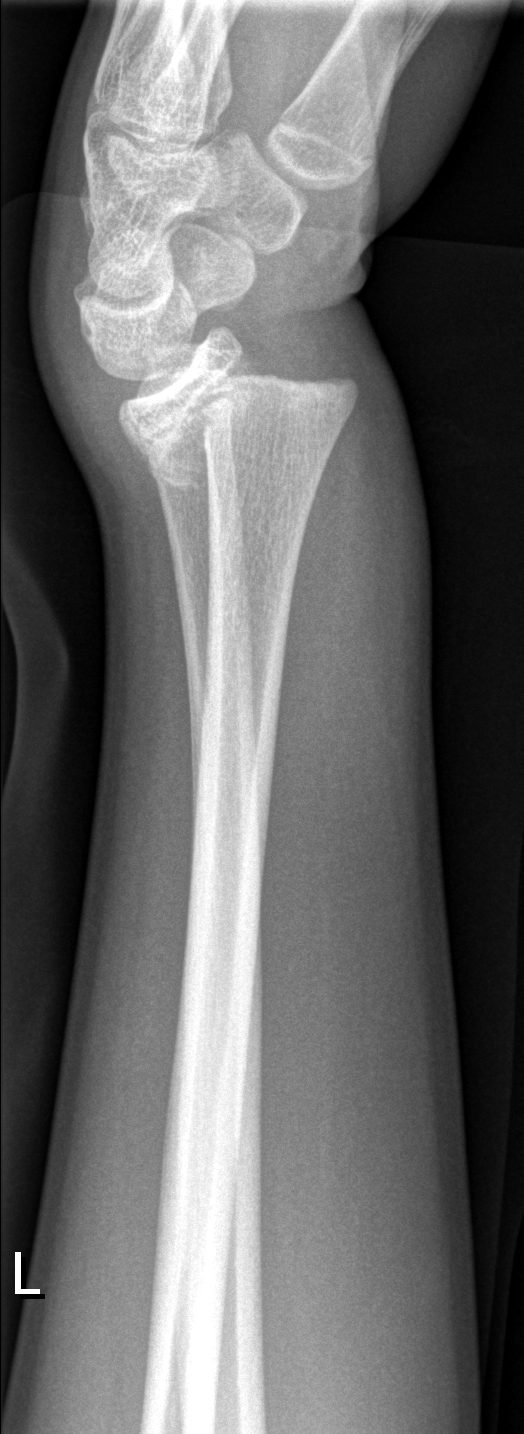 Left wrist radiograph | index exam.
Fx = 116,353,363,493
AO classification = 23r-E/2.1; 23u-E/7